Frontal view; left wrist plain radiograph of the wrist. 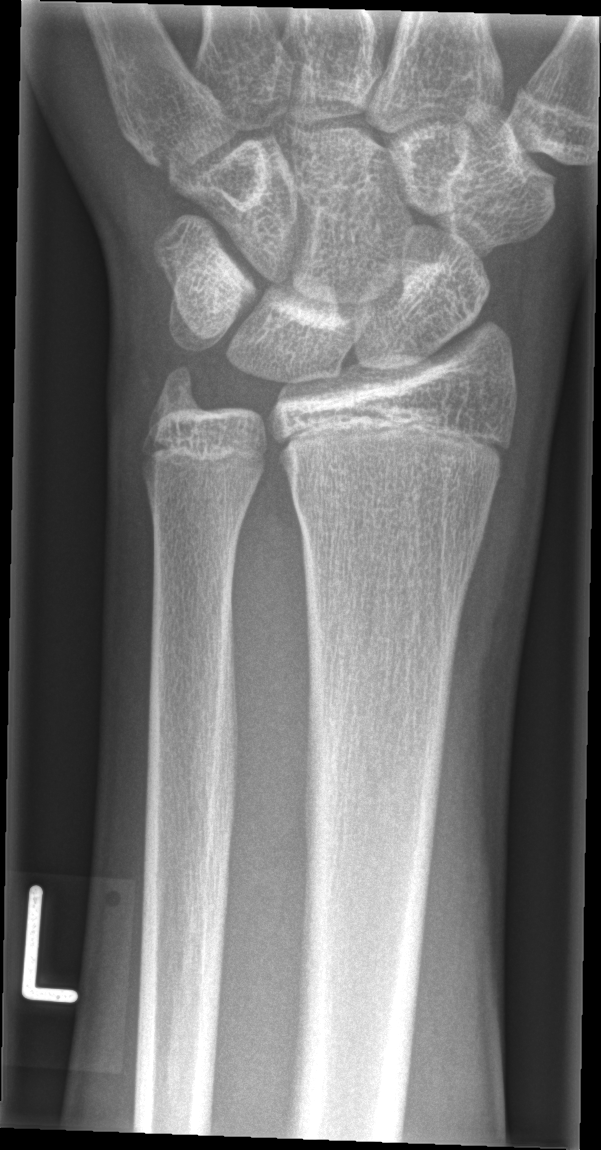
* Fracture: none labeled.